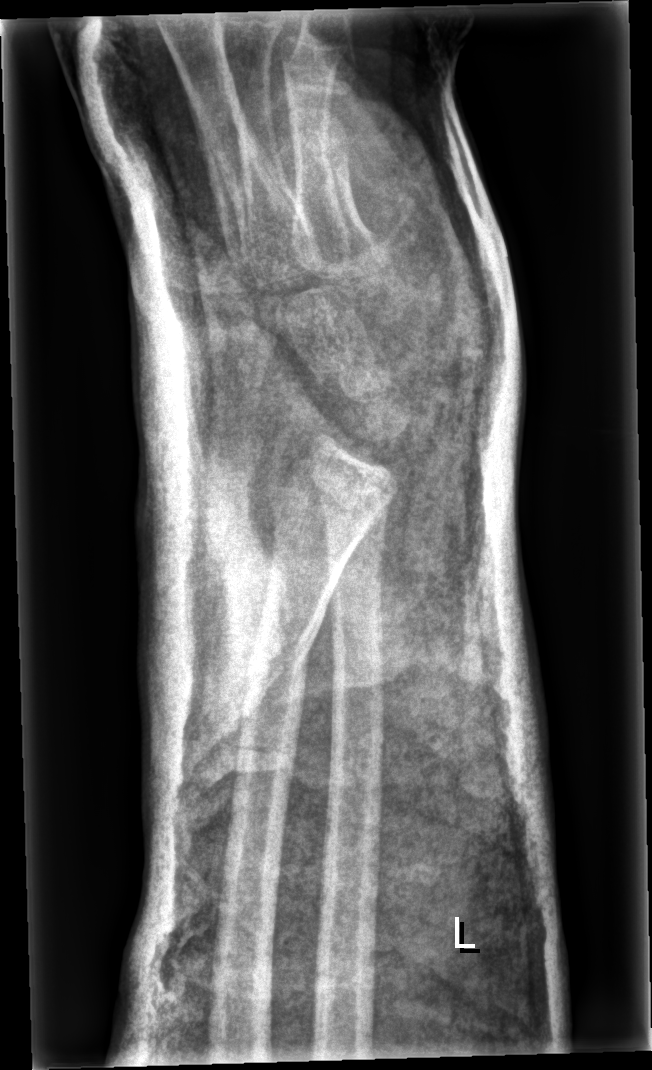 Lat view; Lt wrist XR; imaged through cast; image width 93.9 mm; 652x1070
Fracture classified AO/OTA 23-M/2.1.
Fracture: (left=241, top=601, right=328, bottom=687).